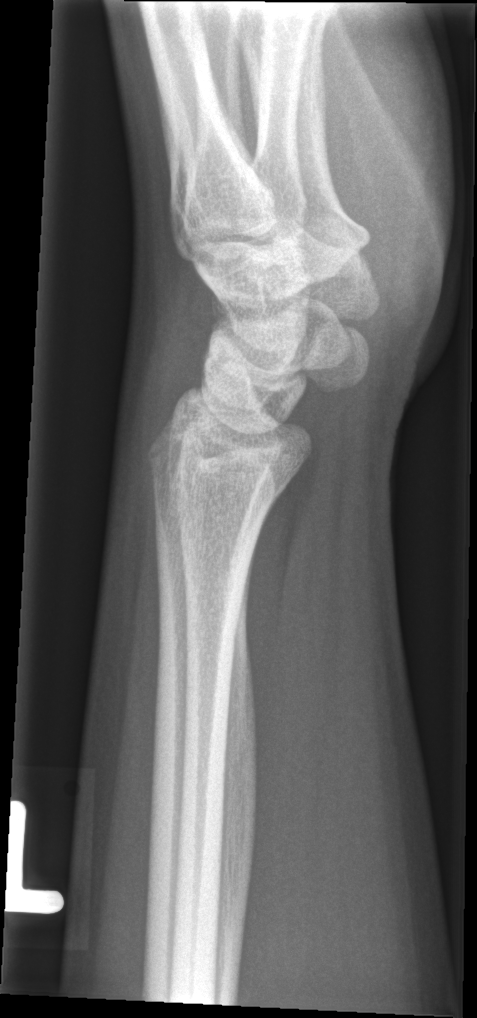 Left wrist plain film | lateral view | initial study —
No Fx annotated.